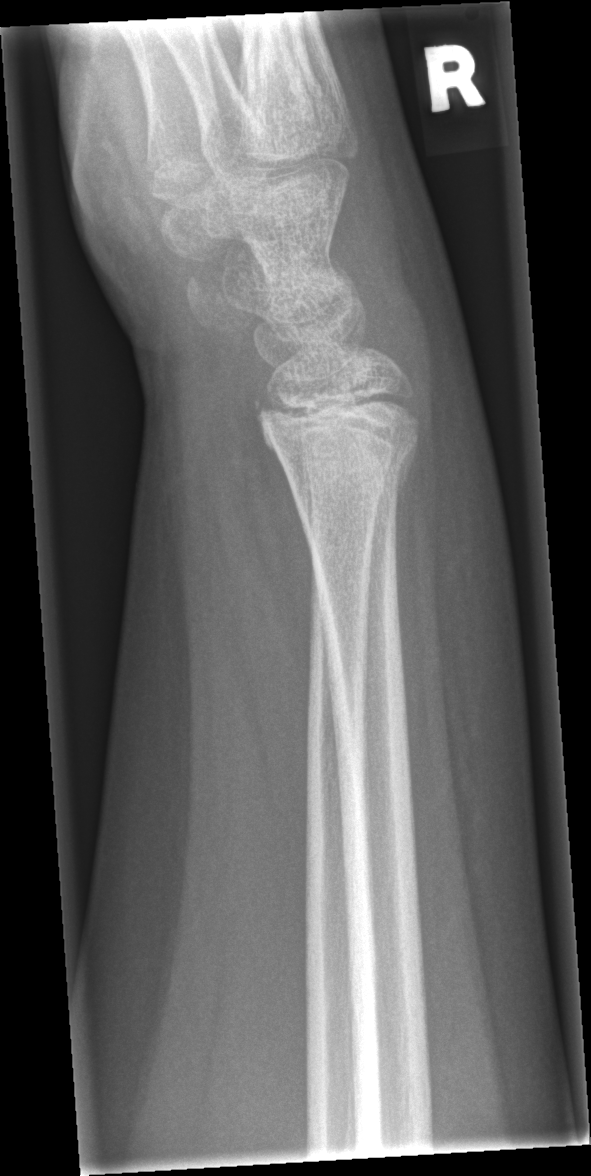
Lateral view · Rt wrist radiograph · pediatric patient (male, age 12.9):
AO classification: 23r-E/2.1; 23u-E/7
Periosteal reaction: 1 @ bbox(392, 437, 420, 557)
Osteopenia: present
Fx: 1 @ bbox(249, 391, 425, 502)